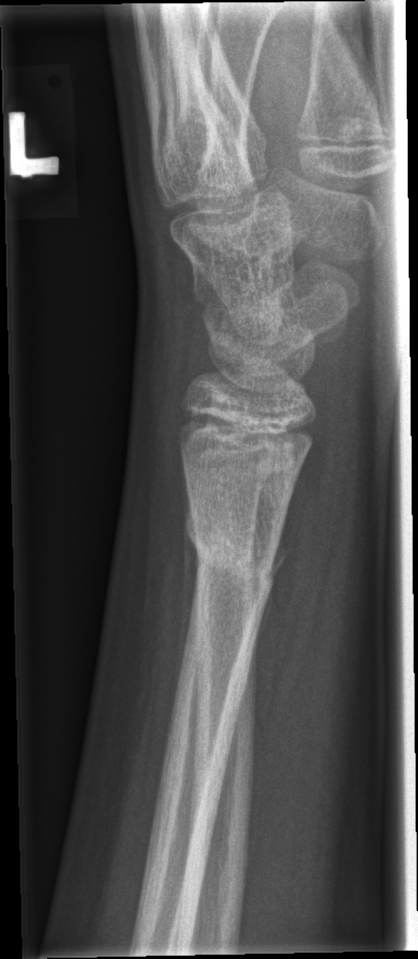 Left wrist XR, lat, male, 13 yo
* Bounding boxes in image-pixel xyxy.
* One fracture at 184,510,288,597.
* Two periosteal thickening at 170,468,200,724
  248,524,291,666.